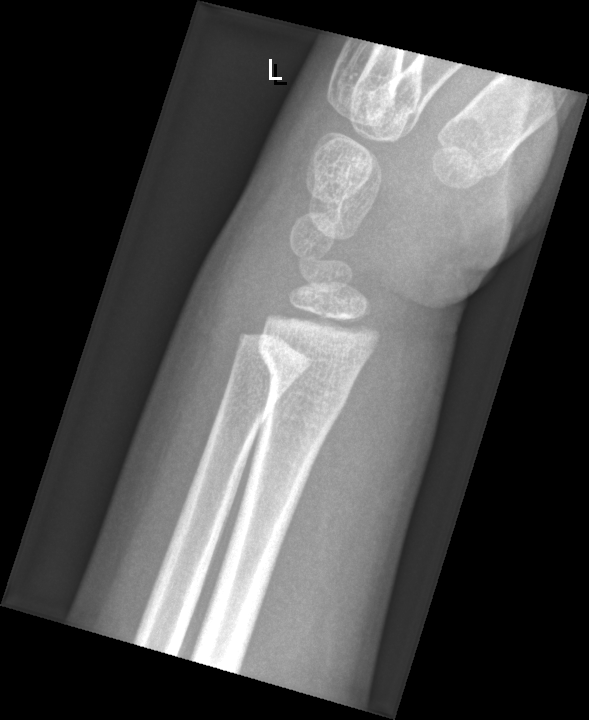 Lat view, L wrist plain film, Siemens
AO/OTA classification: 23r-M/2.1.
One fracture at [x1=254, y1=327, x2=354, y2=419].